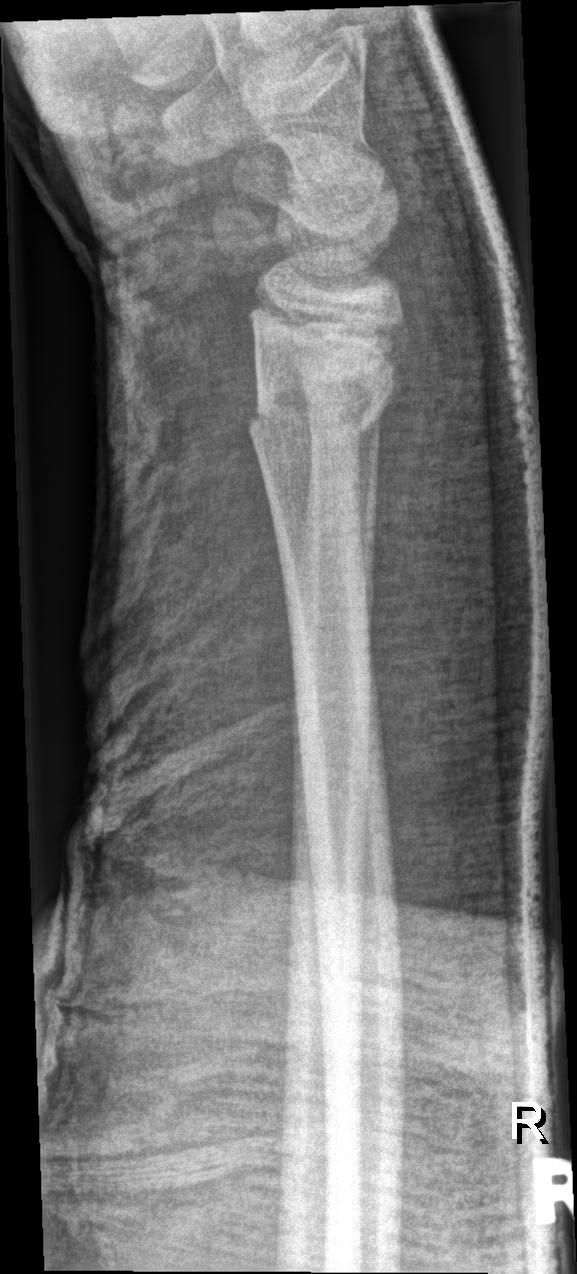
Lateral view; R wrist XR; 14-year-old male; cast present —
FINDINGS — Bone fracture — (left=238, top=361, right=405, bottom=465). Fracture classified AO/OTA 23r-M/3.1; 23u-E/7.